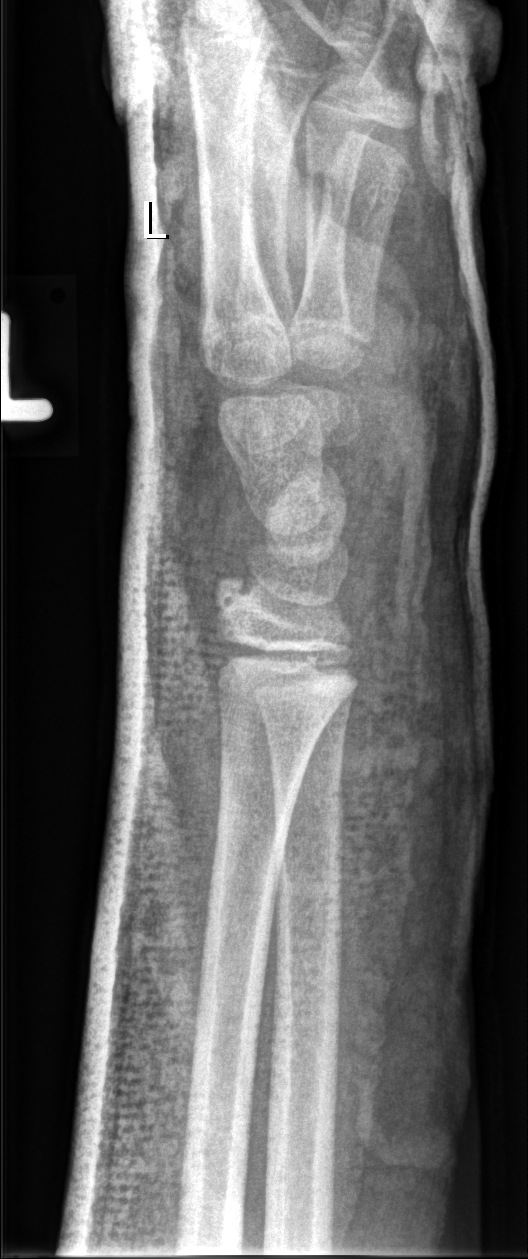
Lat | L pediatric wrist radiograph | boy, 10.8 yo | cast present | image size 528x1259.
Fracture classified AO/OTA 23r-E/2.1; 23u-E/7.
Fx present but not clearly seen in this view.